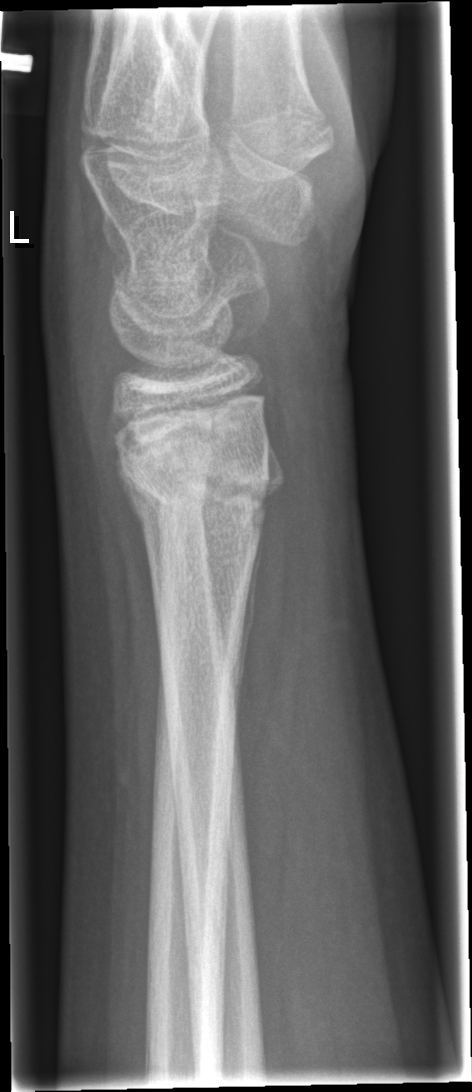
L plain radiograph of the wrist · lat · follow-up study · image width 68.0 mm
Fracture: (121, 435, 283, 526)
Periosteal new bone: 2 @ (233, 517, 264, 717) (263, 437, 286, 502)